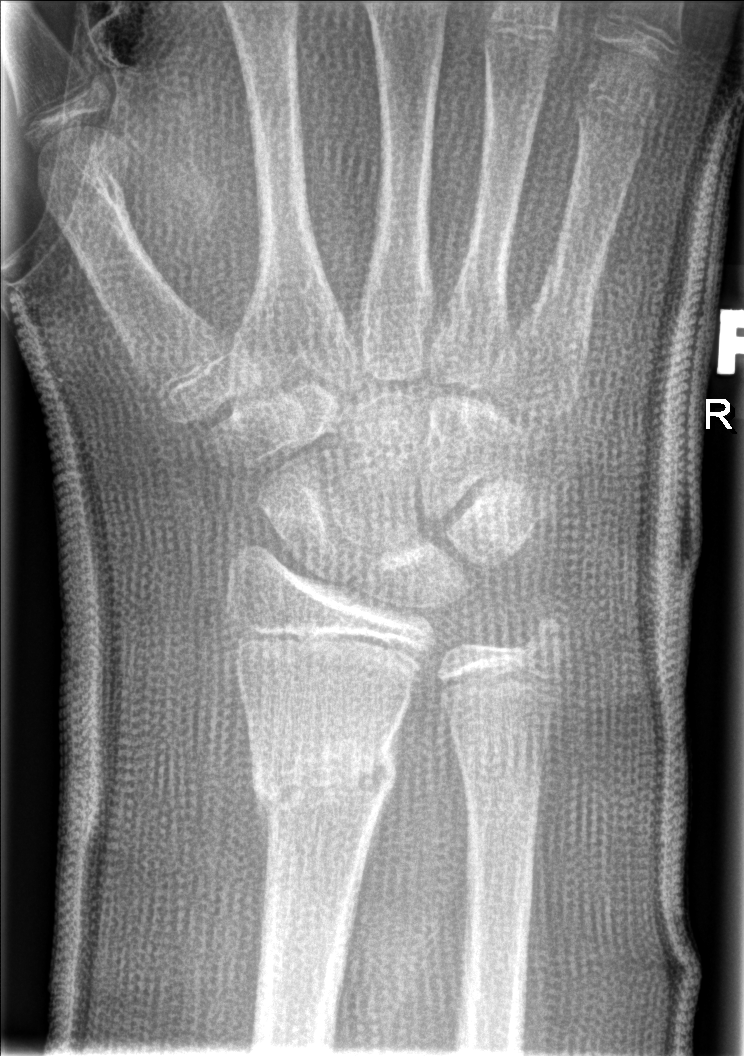 PA/AP view | right plain radiograph of the wrist | 14.1-year-old boy | subsequent exam | image size 744x1056 —
Pixel coordinates, top-left origin, xyxy.
AO/OTA classification: 23r-M/3.1; 23u-E/7.
Bone fracture: bbox(245, 729, 403, 826); bbox(516, 601, 575, 668).